R plain radiograph of the wrist · PA/AP view · age 17.2 y, female —
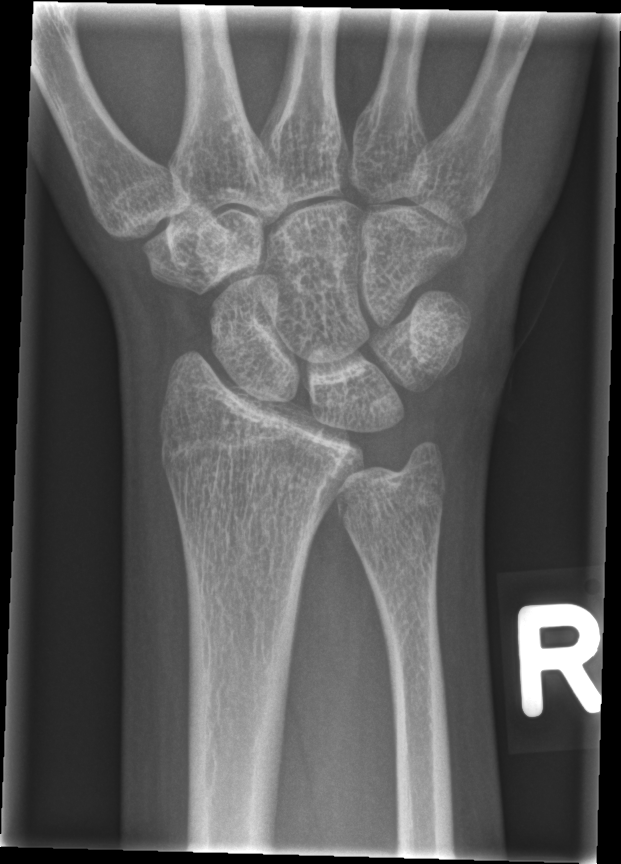 FINDINGS — Fx: none.